Lat, Lt wrist plain film, girl, 17.3 yo, presentation radiograph

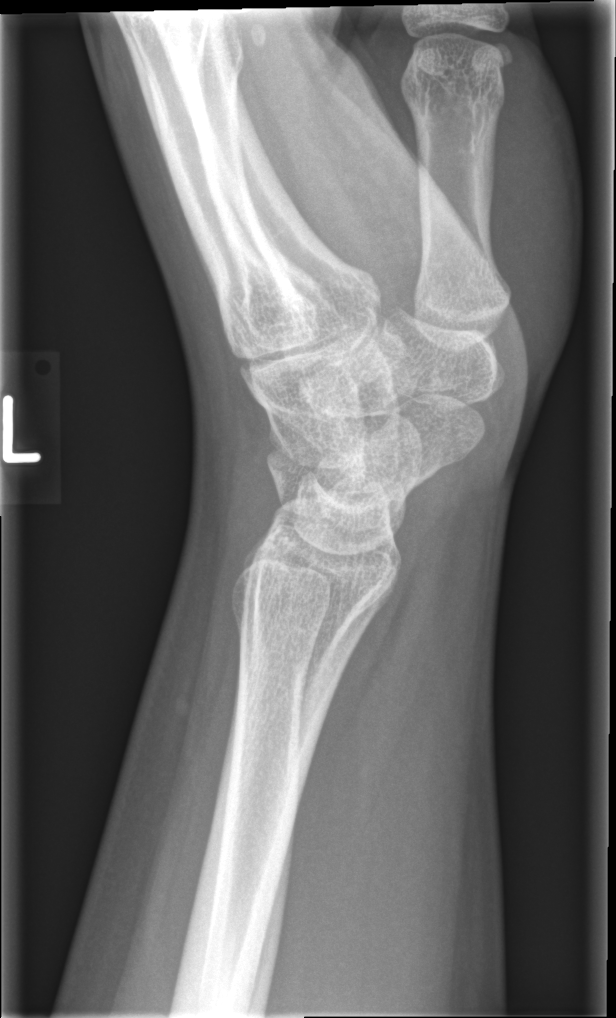 No Fx annotated.